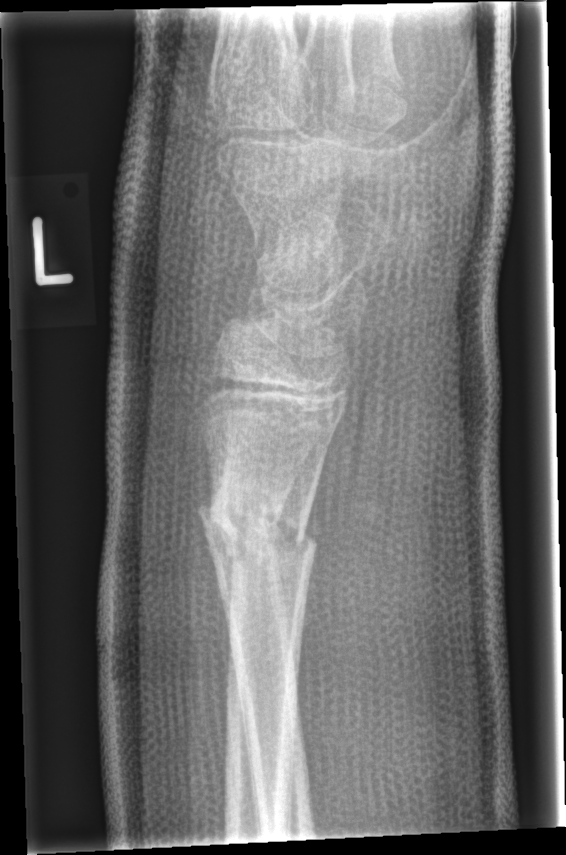 Lat view, Lt plain radiograph of the wrist, cast in situ, 81.5 mm image width
Pixel coordinates, top-left origin, xyxy. Fracture classified AO/OTA 23-M/3.1. One bone fracture at 195,481,316,579.